Right wrist plain radiograph of the wrist | PA projection | detector: Siemens | 85.1 mm image width
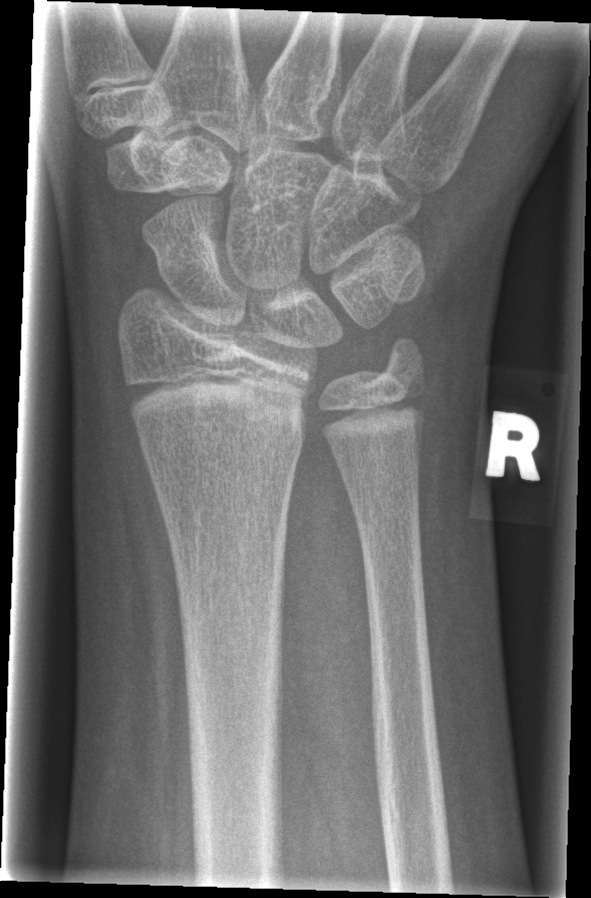
AO/OTA = 23r-M/2.1
Fracture = present but not clearly seen in this view